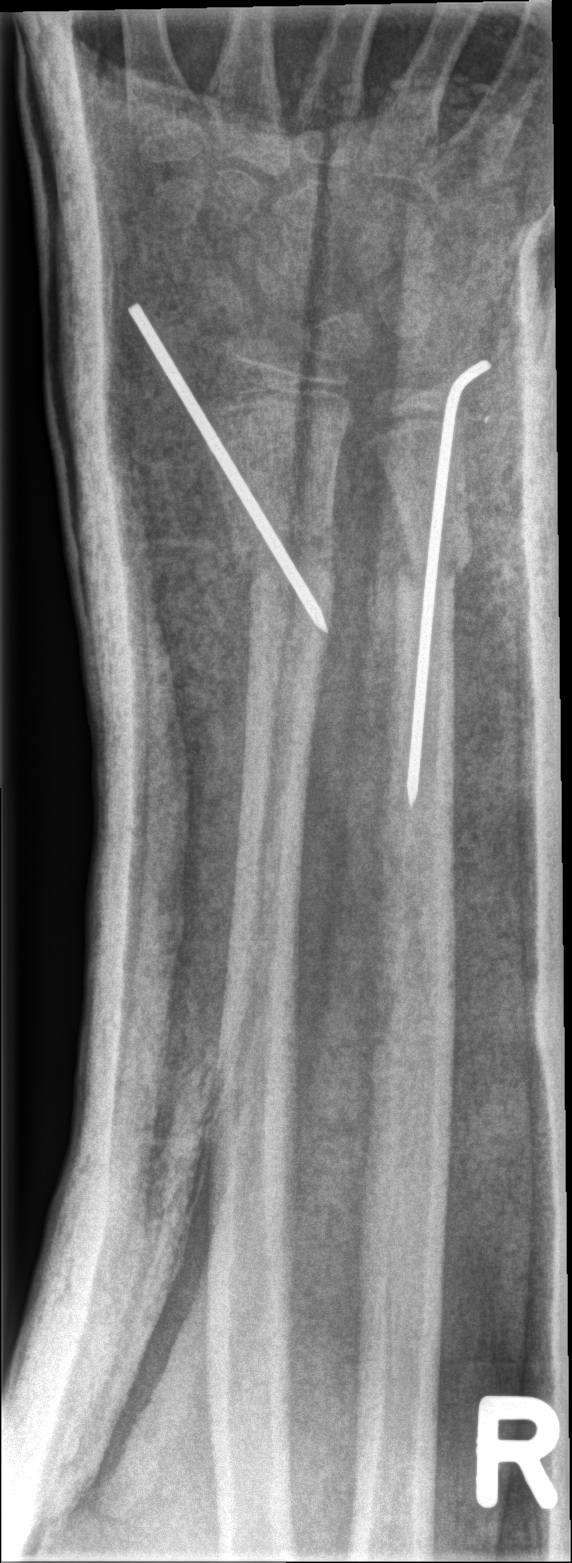 Rt pediatric wrist radiograph · posteroanterior projection · pediatric patient (male, age 12.4) · cast in situ.
FINDINGS: Bone fracture identified at 233,513,337,607; 394,530,475,603. Two metal at 125,299,333,634 | 401,350,496,812.